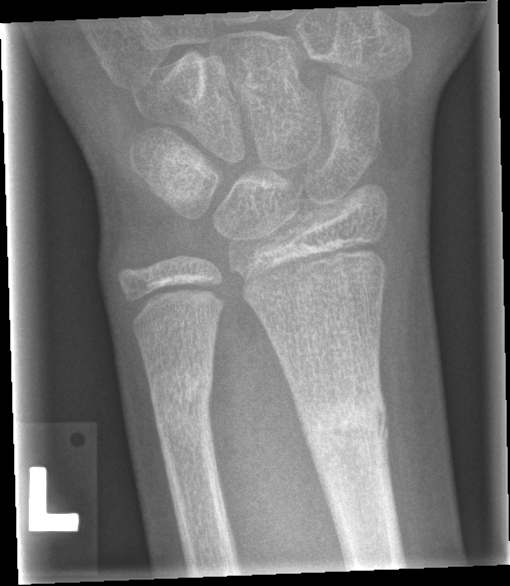
Lt wrist X-ray, PA view —
FINDINGS — Bone fracture identified at bbox(299, 392, 394, 456) bbox(148, 363, 215, 433).